PA · L wrist XR · female, 10.4 yo

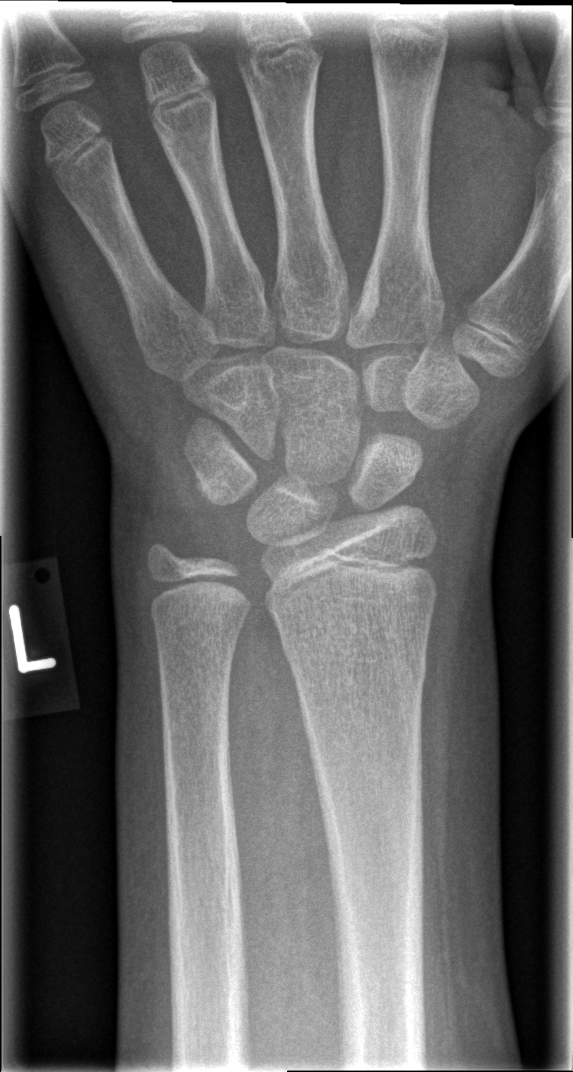
Fx: [281, 633, 432, 696].